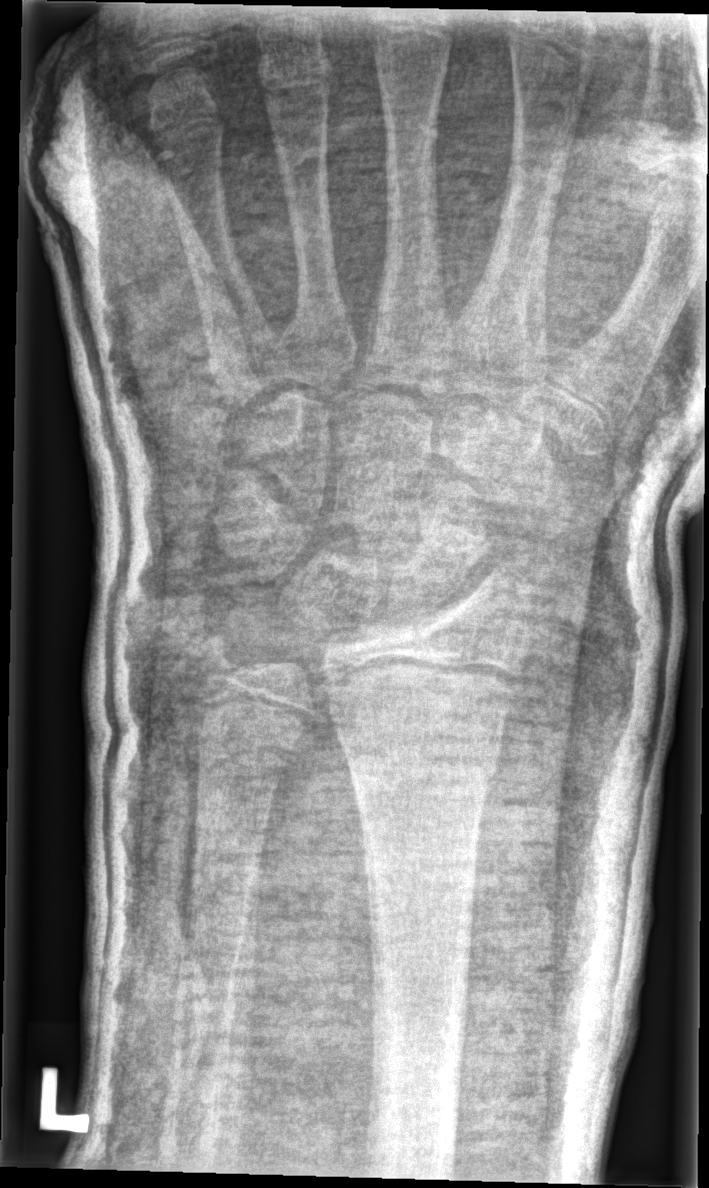 Left wrist plain film | PA/AP projection | age 13.3 y, male | subsequent exam | imaged through cast | acquired on Siemens
Fracture identified at [x1=338, y1=708, x2=507, y2=785]; [x1=190, y1=626, x2=252, y2=695].
AO/OTA classification: 23r-M/2.1; 23u-E7.